Left wrist plain radiograph of the wrist; lat —

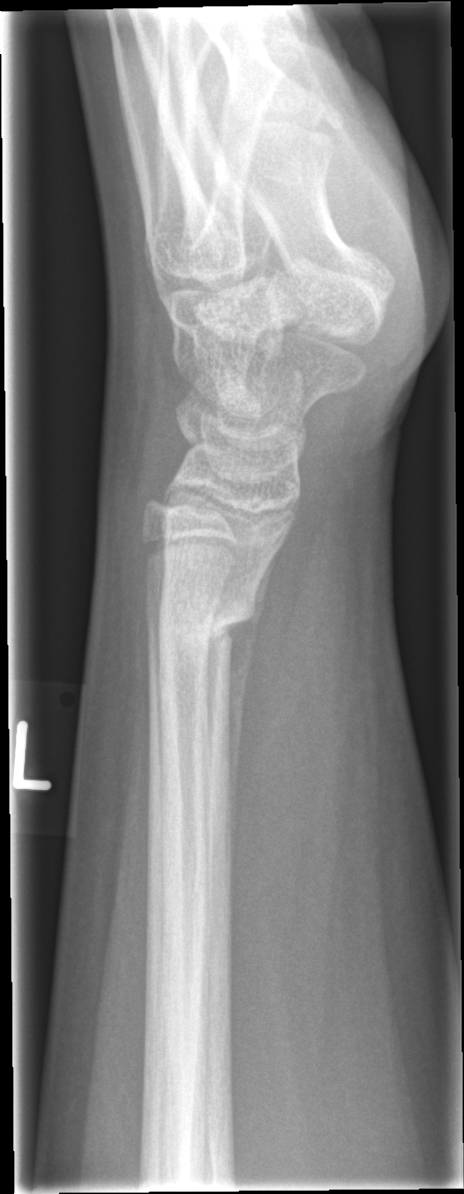 - Bounding boxes in image-pixel xyxy.
- Periosteal reaction: (left=221, top=544, right=283, bottom=877).
- Fracture: (left=151, top=589, right=261, bottom=658).
- Osteopenic.
- AO code 23r-M/3.1.